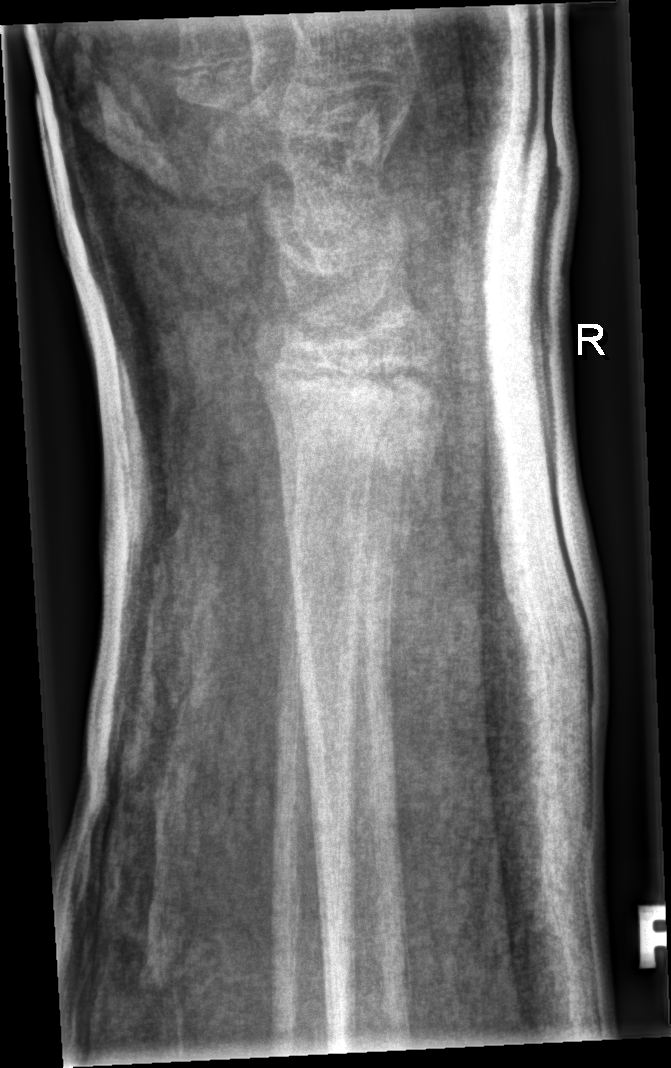

R plain radiograph of the wrist; lat; 13.3-year-old boy; image width 96.6 mm.
Bone fracture identified at 261,385,453,491.